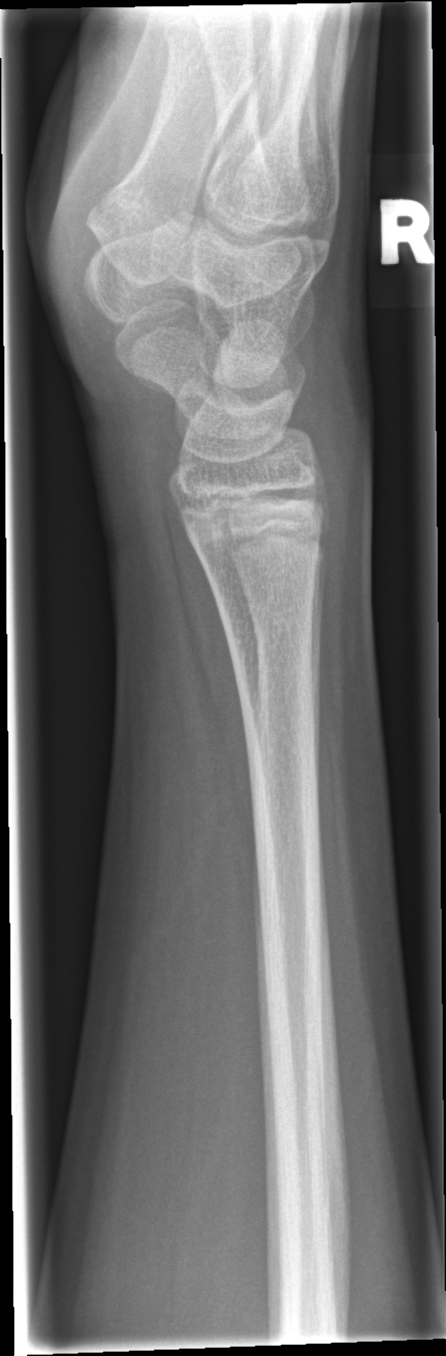

Right wrist XR; lateral projection; 14.5-year-old boy —
fracture: none labeled